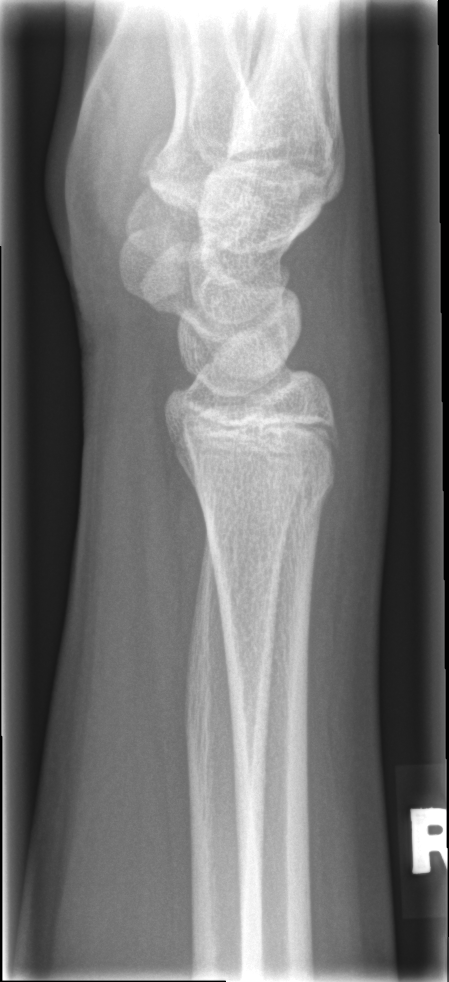 Lat | Rt wrist radiograph | image 64.7 mm wide.
(coordinates are [x1, y1, x2, y2] in image pixels)
Q: Locate any fractures.
A: Fracture: (left=186, top=448, right=339, bottom=539)
Q: Bone density?
A: Decreased bone density (osteopenia)